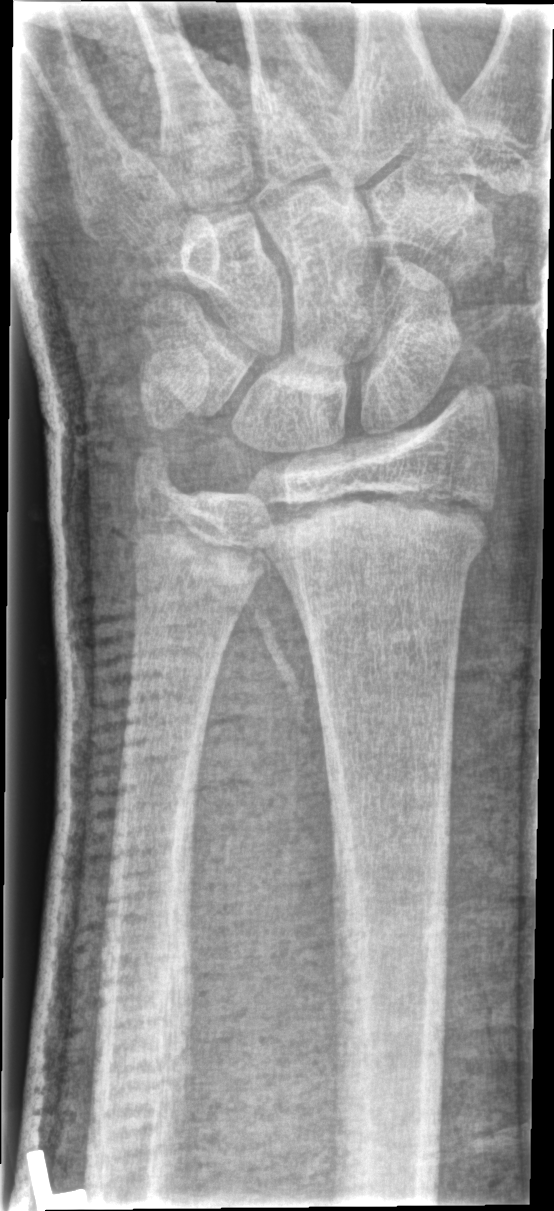
AP · L wrist plain film · 14.3-year-old boy · in cast —
Q: AO code?
A: AO code 23r-E/2.1
Q: Any fracture seen?
A: Bone fracture: (257, 488, 499, 581)